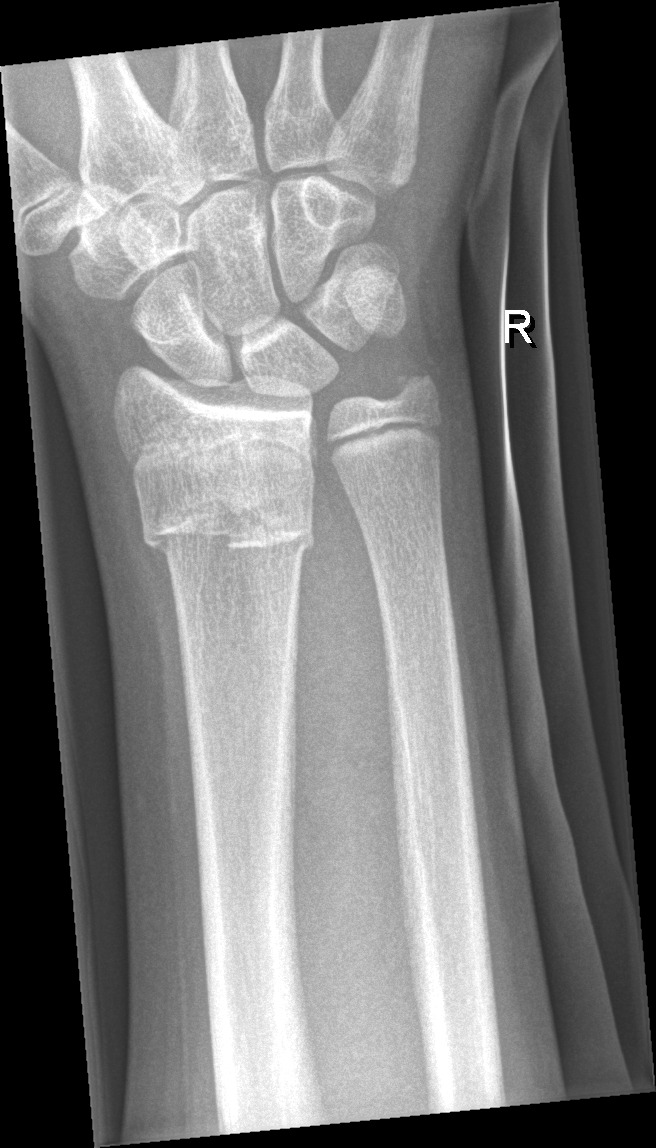

Right wrist radiograph | PA projection | index exam —
FINDINGS: Bone fractures — <134,448>-<319,559>; <385,357>-<447,417>. AO code 23r-M/3.1; 23u-E/7.